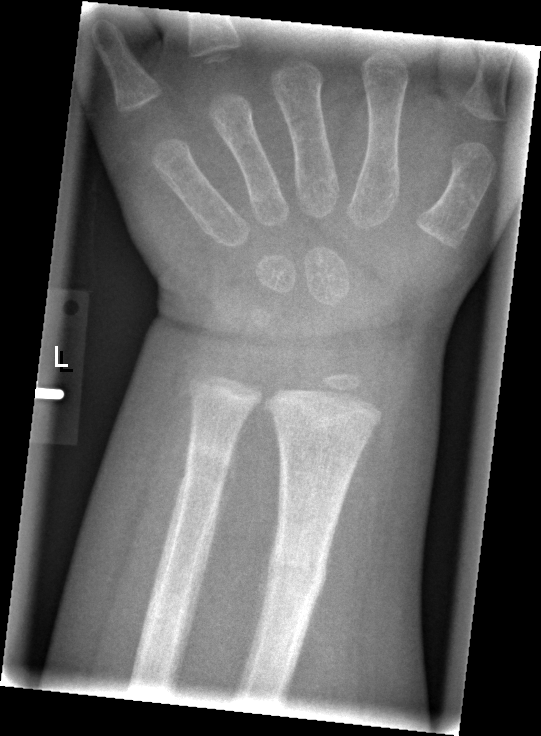

L wrist X-ray · PA · 1.2-year-old male:
Bone fracture identified at <262,535>-<332,604>; <177,443>-<237,496>. Periosteal thickening — <207,416>-<248,562> <250,489>-<283,653>.